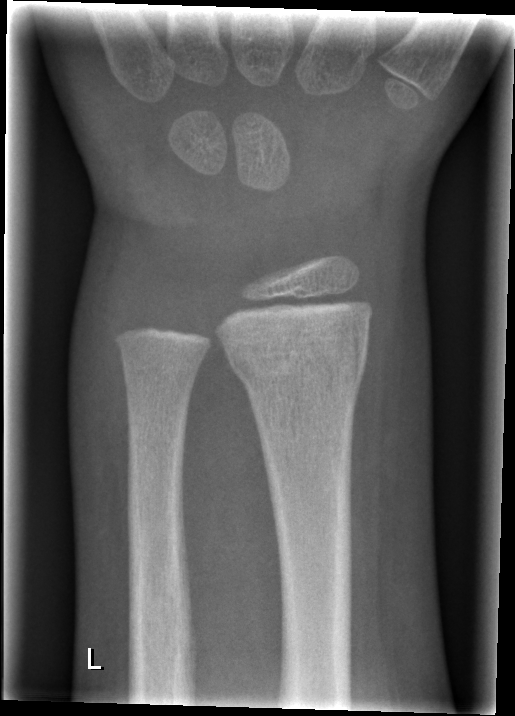
Left wrist XR, PA/AP —
FINDINGS: One Fx at 225,327,371,394.